Right wrist radiograph; PA/AP; age 11.9 y, boy; subsequent exam; 458 by 967 pixels:
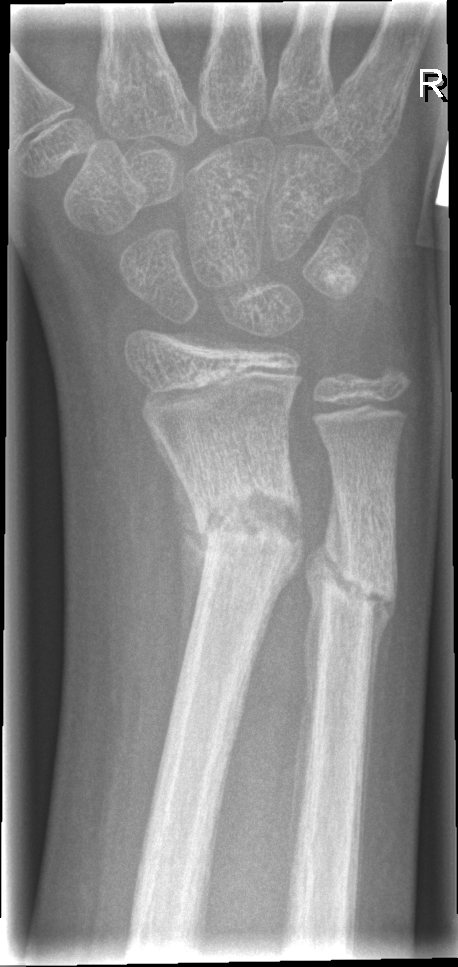

* Fracture identified at [x1=185, y1=472, x2=306, y2=586]; [x1=305, y1=533, x2=402, y2=636].
* Periosteal new bone — [x1=286, y1=488, x2=345, y2=867] [x1=148, y1=420, x2=214, y2=704] [x1=353, y1=587, x2=397, y2=856].
* Fracture classified AO/OTA 23-M/3.1.